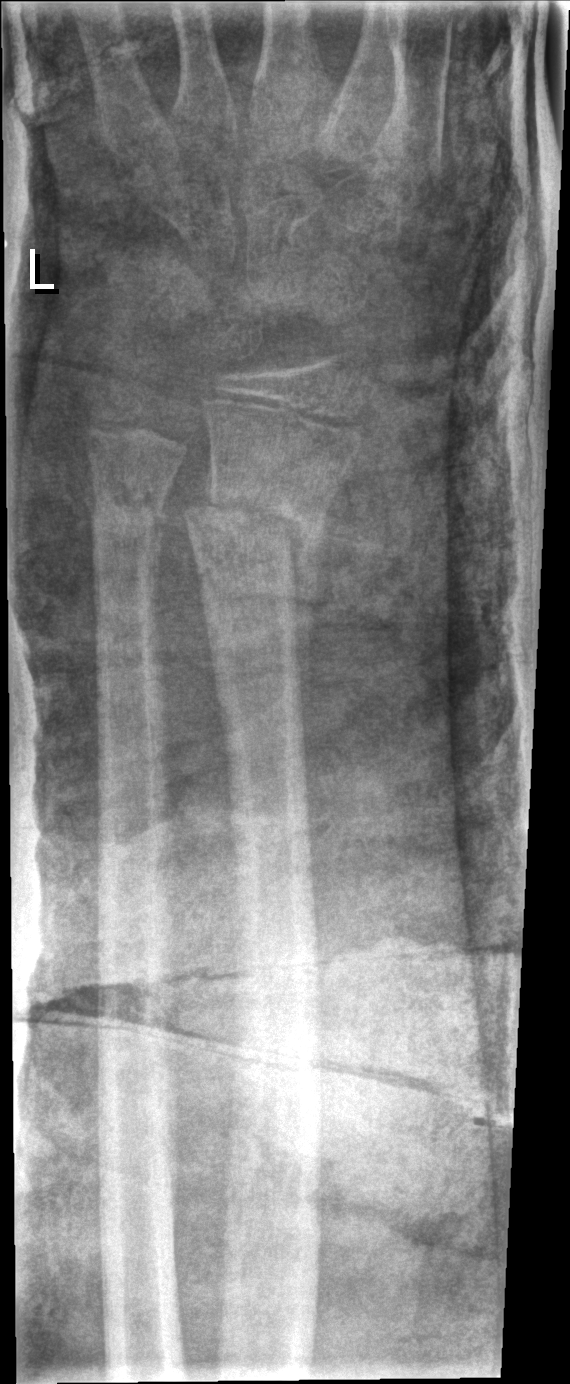 Lt pediatric wrist radiograph; posteroanterior; subsequent exam; cast in situ; image size 570x1384 —
• One periosteal thickening at bbox(285, 451, 358, 759).
• Two Fx at bbox(181, 467, 329, 567) bbox(87, 474, 167, 539).